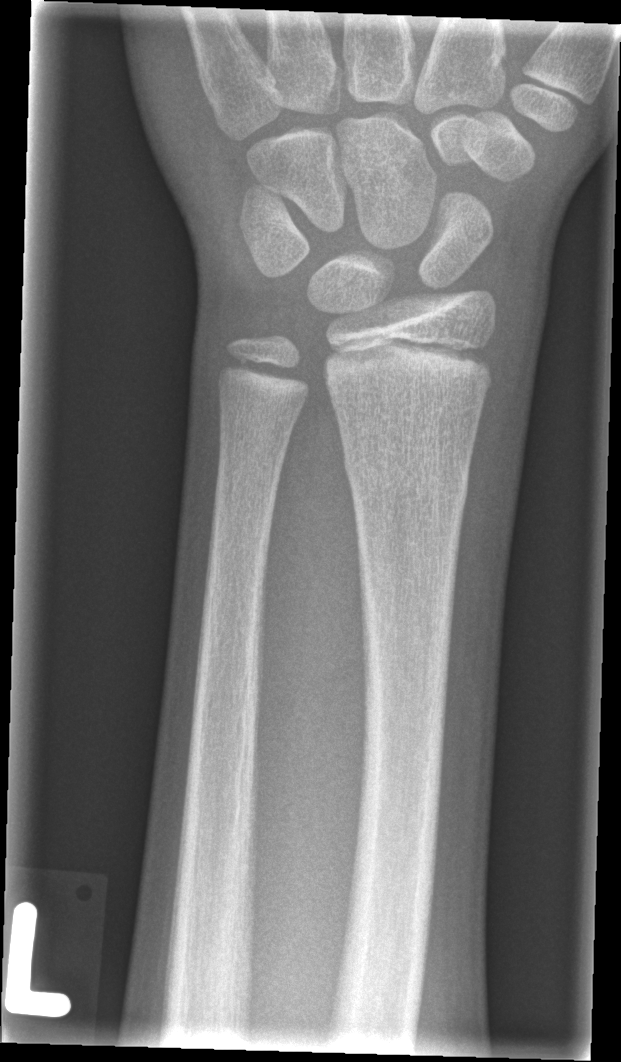 Left wrist X-ray | frontal view | 10.4-year-old male | acquired on Siemens —
Fracture — [x1=339, y1=443, x2=472, y2=522].